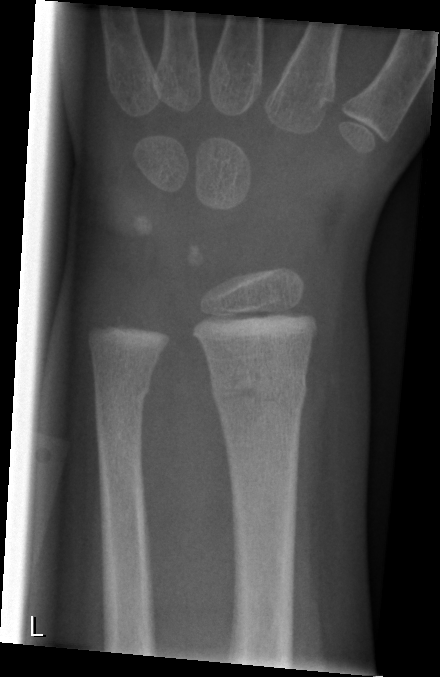
Lt plain radiograph of the wrist; frontal; girl, 3 yo; acquired on Siemens; image 63.4 mm wide.
  fracture: [204, 360, 310, 418], [91, 372, 154, 410]
  ao: 23-M/2.1